Left wrist XR, lateral, image 56.6 mm wide.
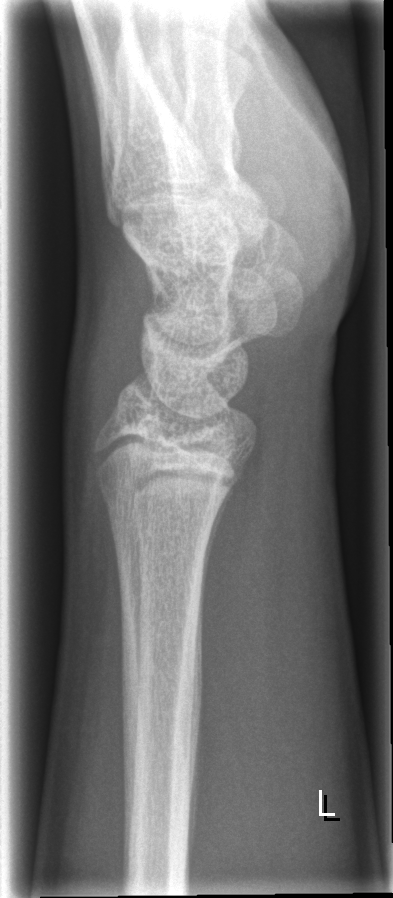 {
  "fracture": "none labeled"
}